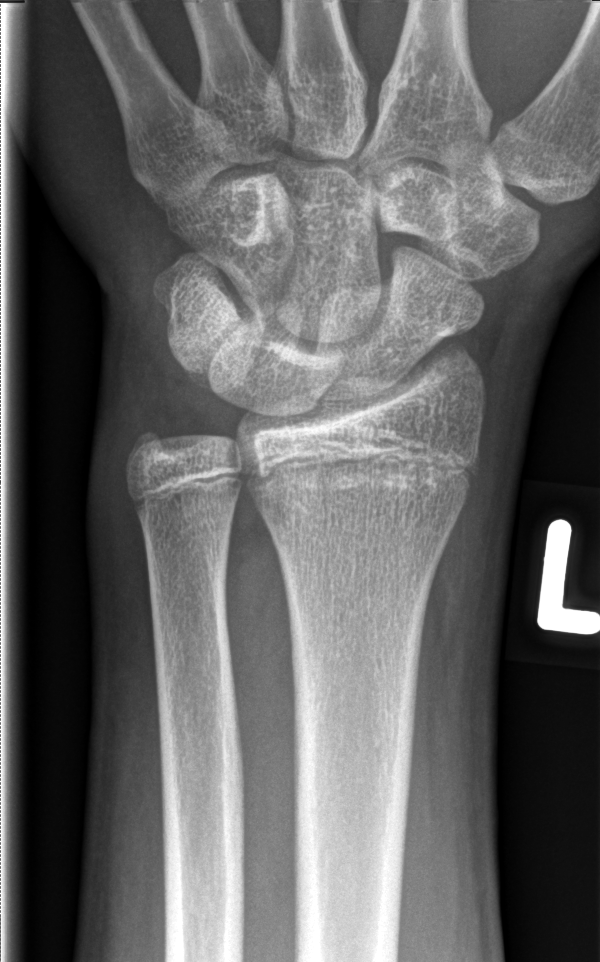

Left plain radiograph of the wrist · PA projection · 600x962
No Fx annotated.